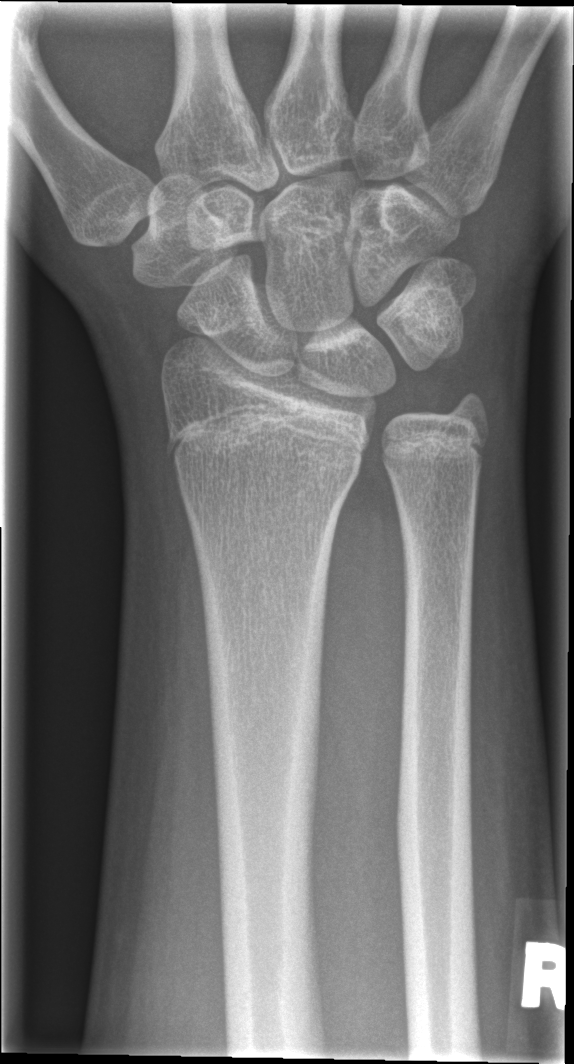 Right pediatric wrist radiograph · PA/AP projection · 82.7 mm image width.
FINDINGS — No Fx annotated.